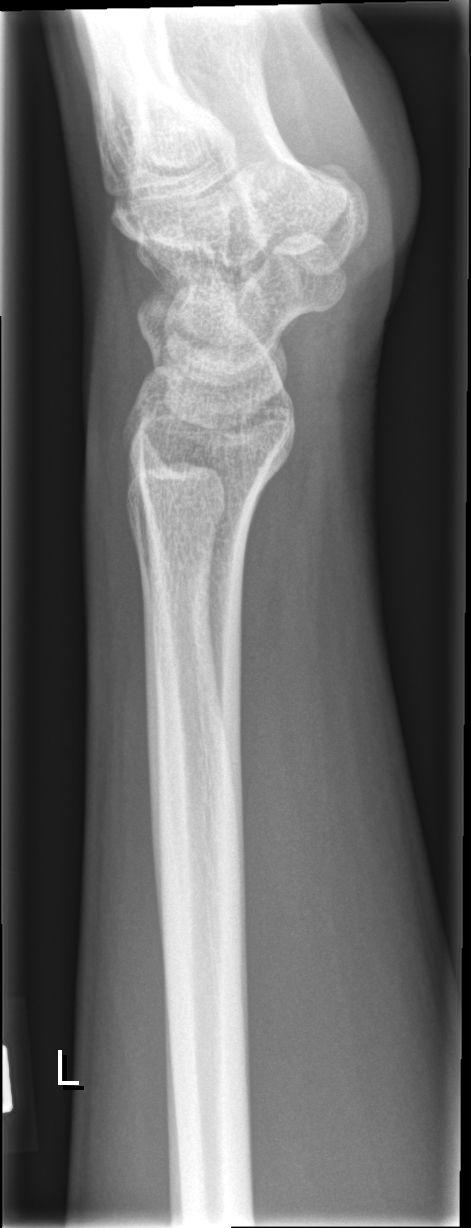 Lat view; Lt plain radiograph of the wrist; pediatric patient (male, age 18); index exam; image width 67.8 mm —
Fracture: none labeled.